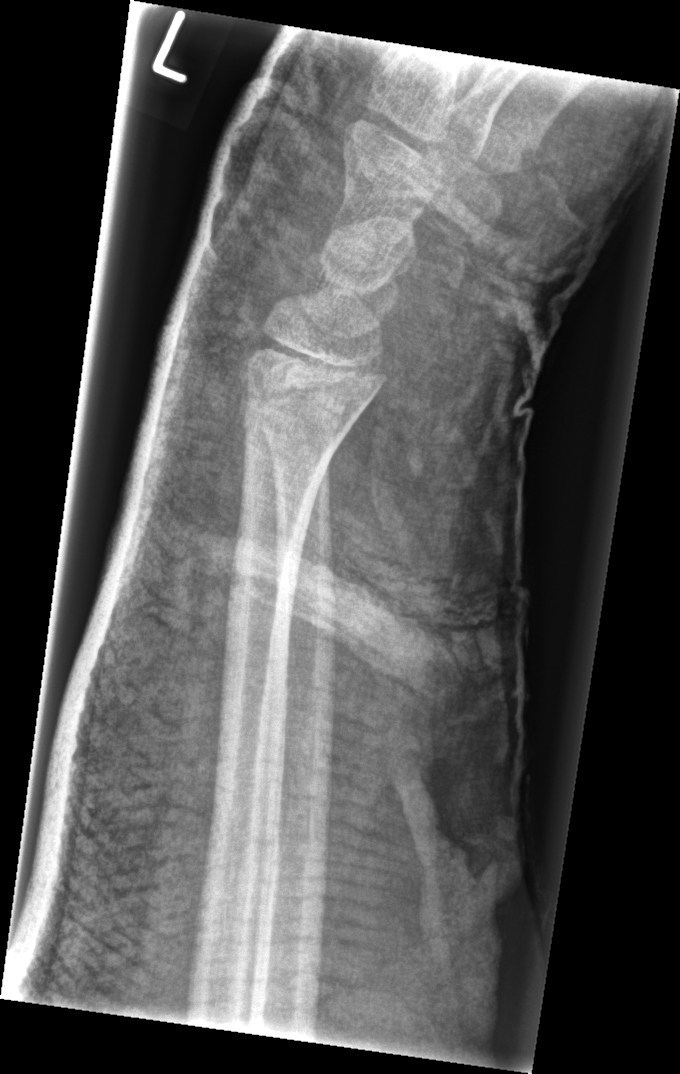
Left wrist pediatric wrist radiograph · lat view · age 13 y, boy:
ao: 23r-E/2.1
fracture: [232, 369, 350, 455]